Lat | Rt pediatric wrist radiograph: 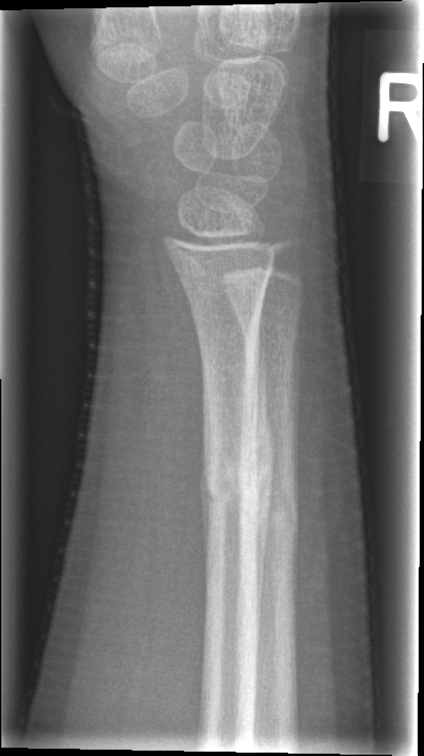 One periosteal new bone at (left=252, top=302, right=273, bottom=618).
Decreased bone density (osteopenia).
Bone fractures — (left=198, top=458, right=273, bottom=521), (left=238, top=471, right=306, bottom=536).